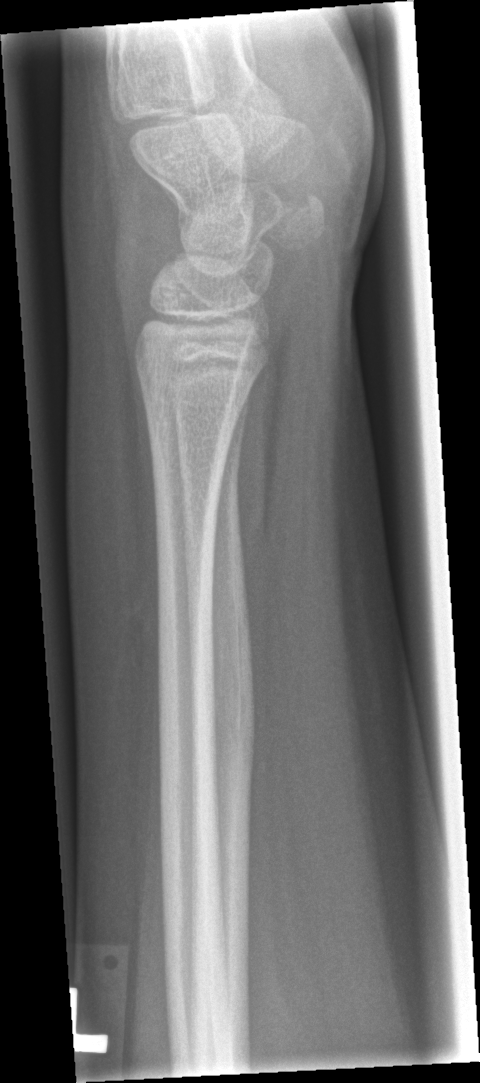
Lat view; left plain radiograph of the wrist; 480 by 1083 pixels.
{"fracture": "none labeled"}